Right wrist XR, lat view —
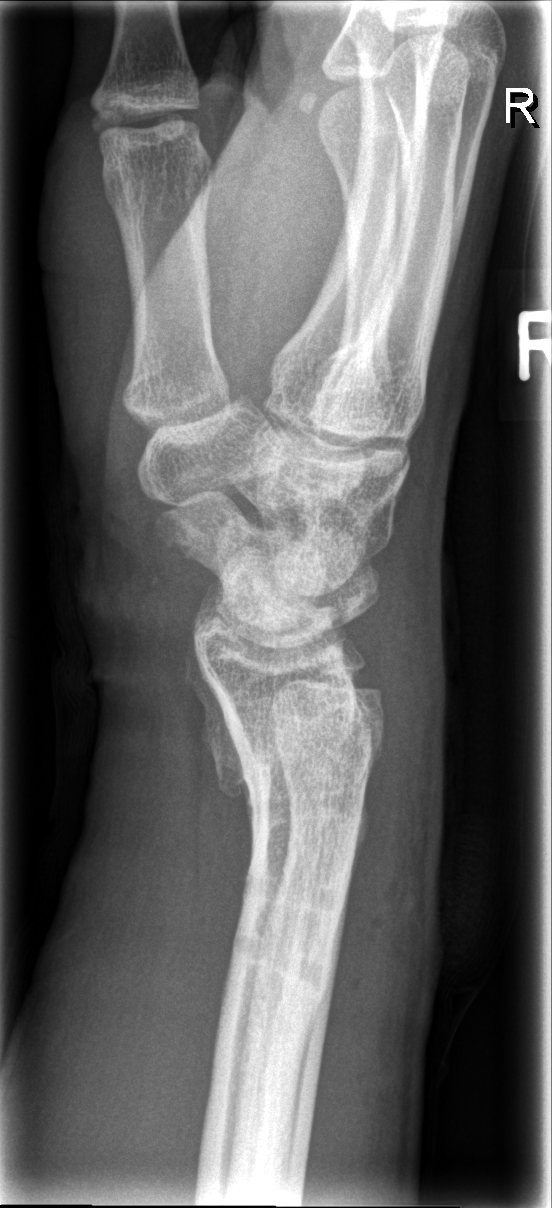
Q: AO code?
A: AO code 23r-M/3.1; 23u-E/7
Q: Locate any periosteal reaction.
A: Periosteal thickening identified at 182 629 261 846
Q: Any fracture seen?
A: One Fx at 180 640 382 842